PA projection, Lt wrist plain film, 16.6-year-old female, index exam, 499 by 818 pixels 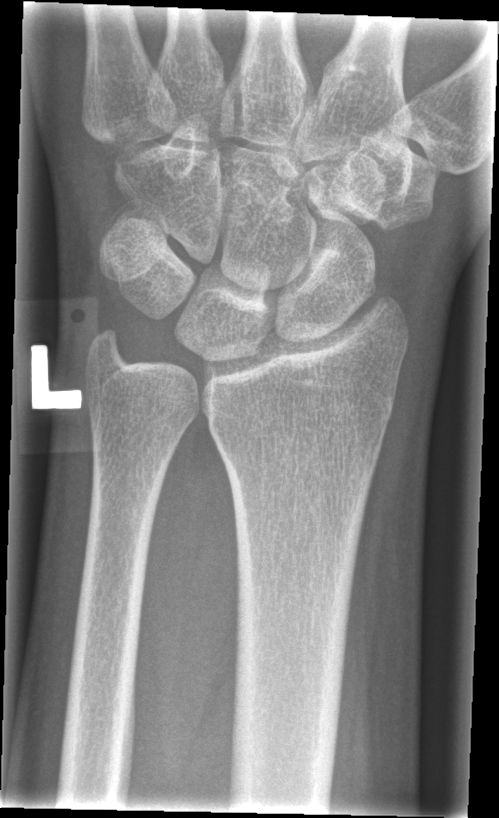 FINDINGS — No Fx annotated.